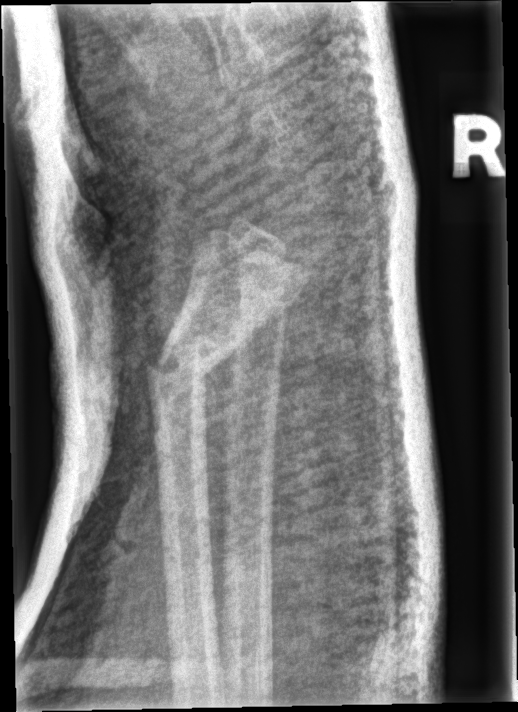

Wrist plain film | lateral.
AO/OTA: 23r-M/3.1; 23u-M/2.1
bone fracture: 144 347 212 389